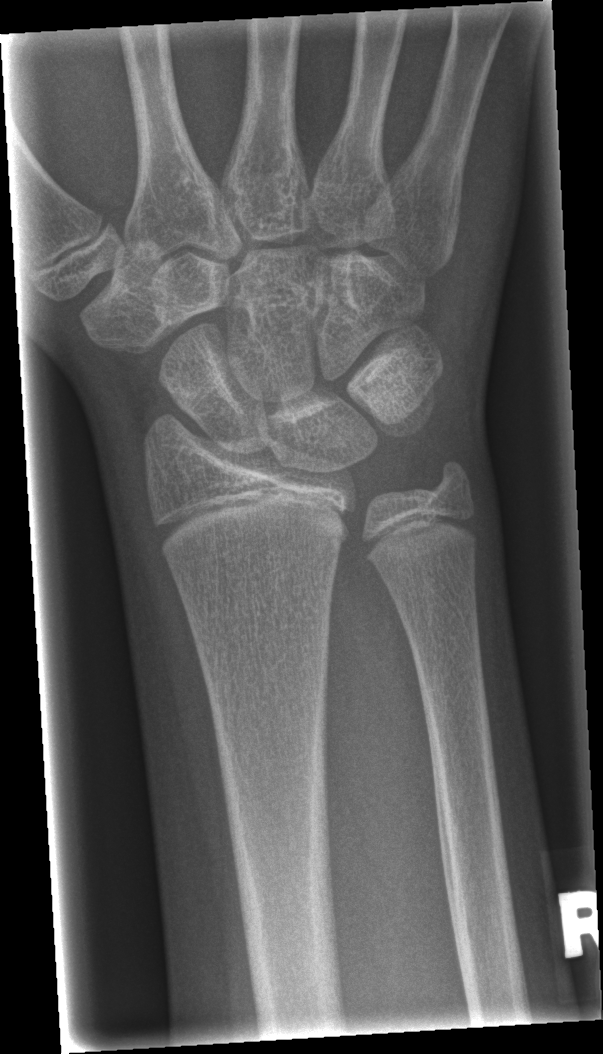
Rt wrist XR · posteroanterior view · 11.8-year-old girl.
FINDINGS: No fracture annotation.